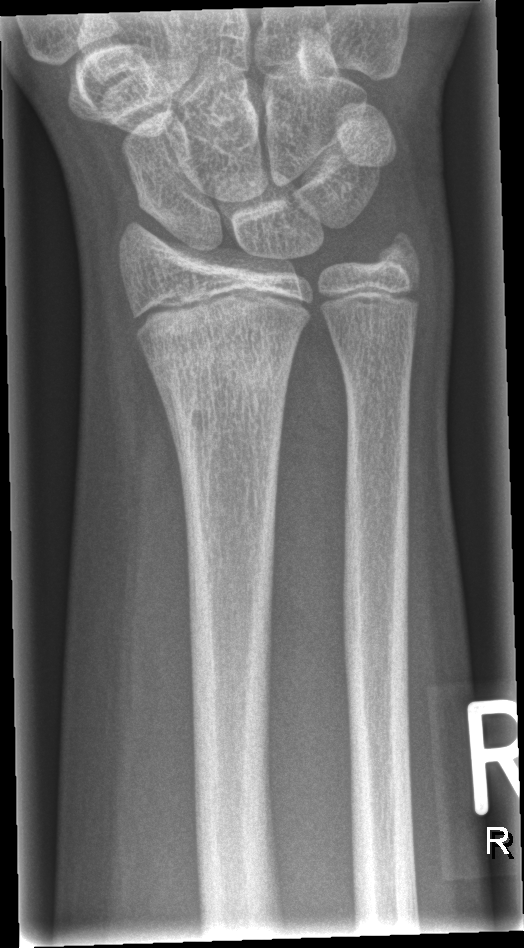 Rt wrist radiograph · frontal · pediatric patient (girl, age 12.7) · acquired on Siemens:
• One fracture at [x1=147, y1=309, x2=303, y2=437].
• AO code 23r-M/2.1.